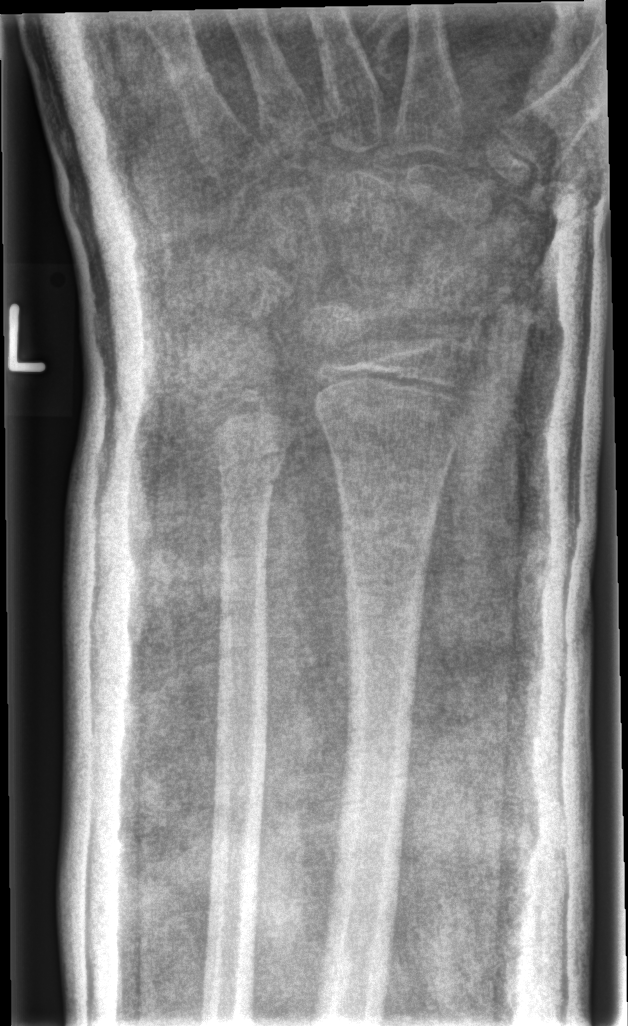 PA/AP view; left wrist radiograph; age 8 y, male; follow-up
- Fracture: 337,499,441,565.
- AO code 23r-M/3.1; 23u-M/2.1.